Left wrist X-ray · lat view · 17.4-year-old boy · index exam.

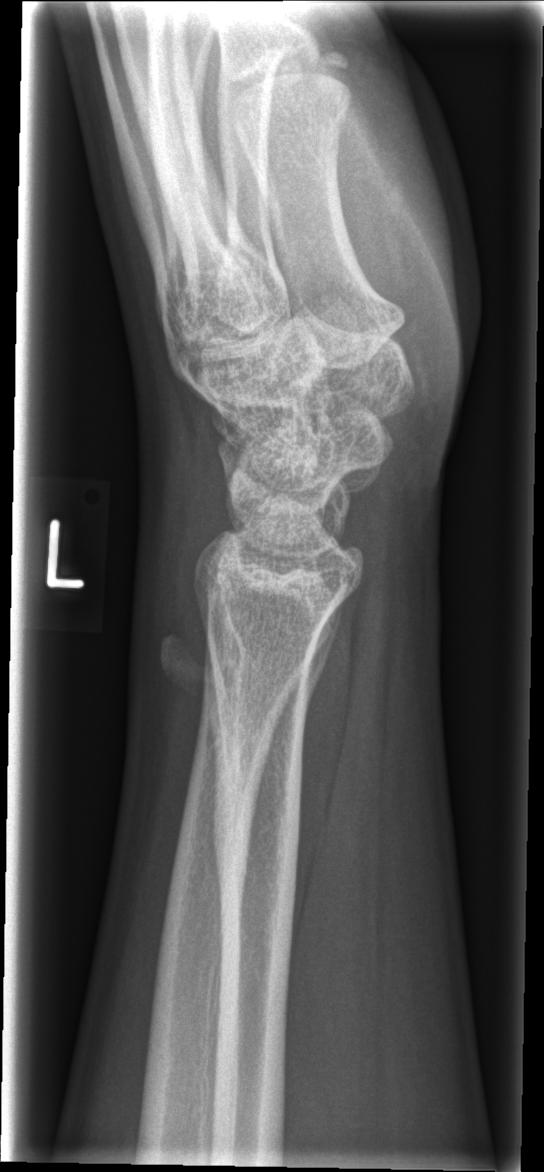   boneanomaly: (left=156, top=621, right=257, bottom=744)
  fracture: none labeled